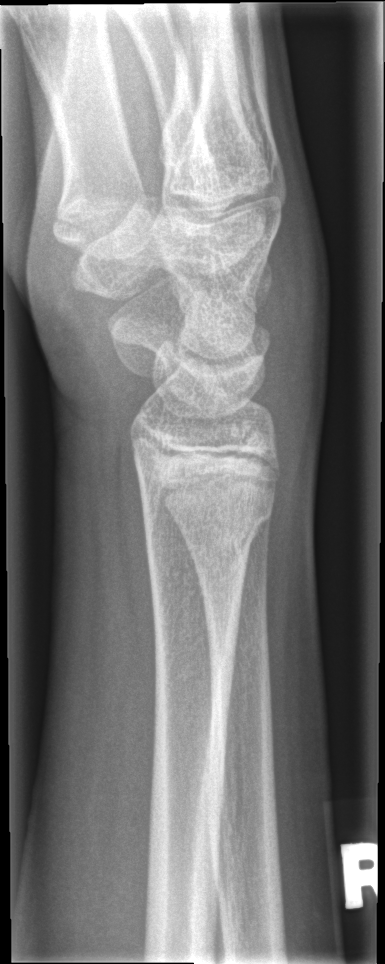 Lateral view | right wrist XR
(bounding boxes in image-pixel xyxy)
Q: What is the AO/OTA classification?
A: Fracture classified AO/OTA 23r-M/2.1
Q: Fracture present?
A: One fracture at [139, 495, 278, 554]